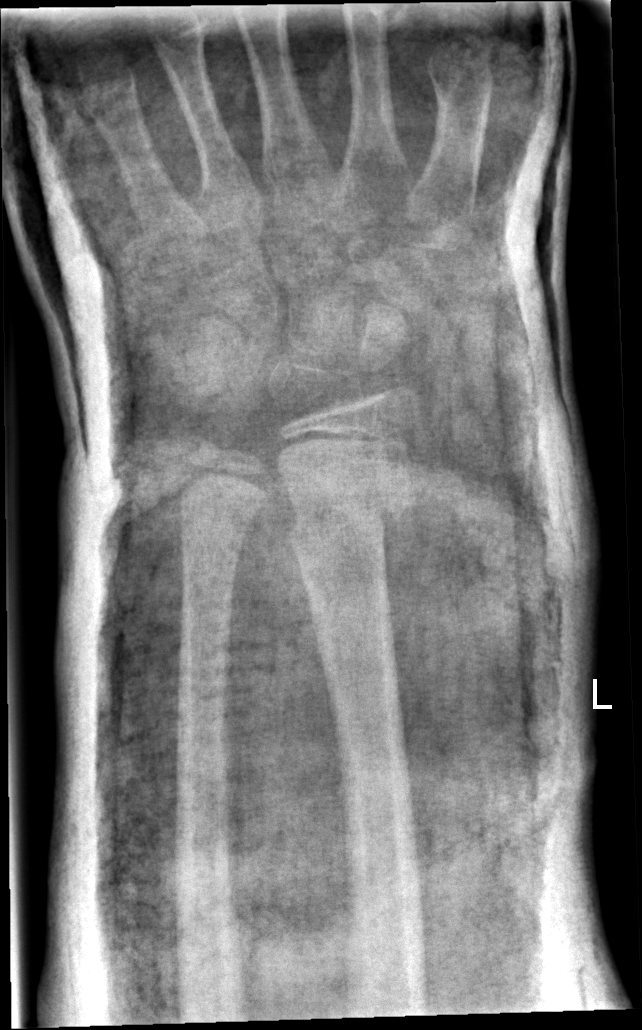
PA/AP projection | left wrist pediatric wrist radiograph | girl, 8.3 yo | follow-up study | cast in situ | acquired on Siemens | 642 by 1030 pixels —
One Fx at 285 490 419 548.
AO code 23-M/3.1; 23u-M/2.1.